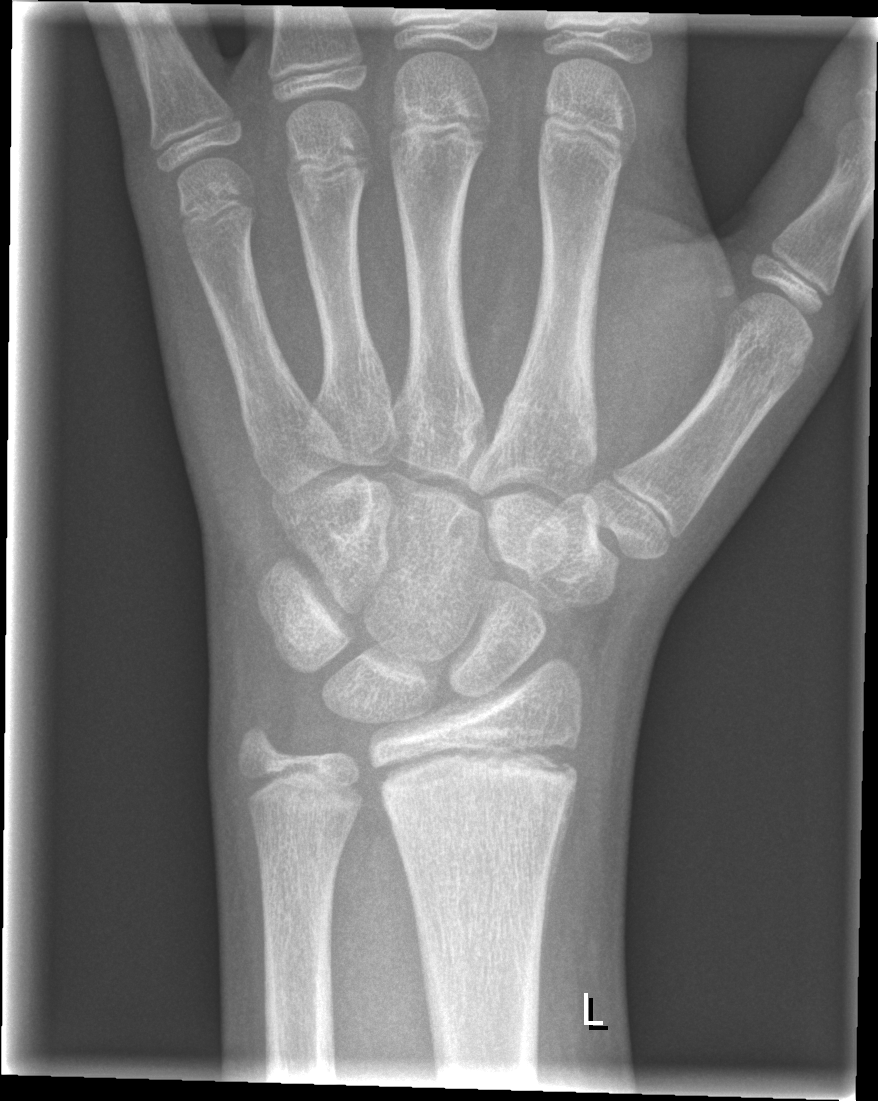

PA/AP, left wrist plain film, male, 13.9 yo, subsequent exam —
{"ao": "23r-E/2.1", "fracture": "[x1=372, y1=734, x2=585, y2=830]", "periostealreaction": "1 @ [x1=540, y1=777, x2=576, y2=966]"}